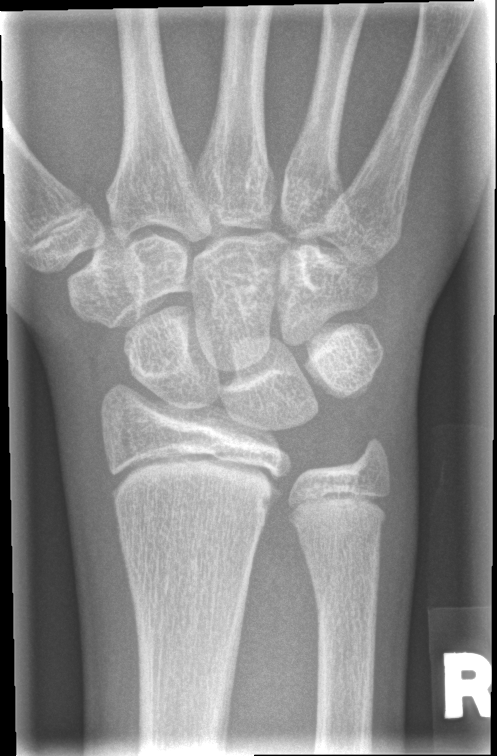

Rt pediatric wrist radiograph, posteroanterior view
* Fx: none.